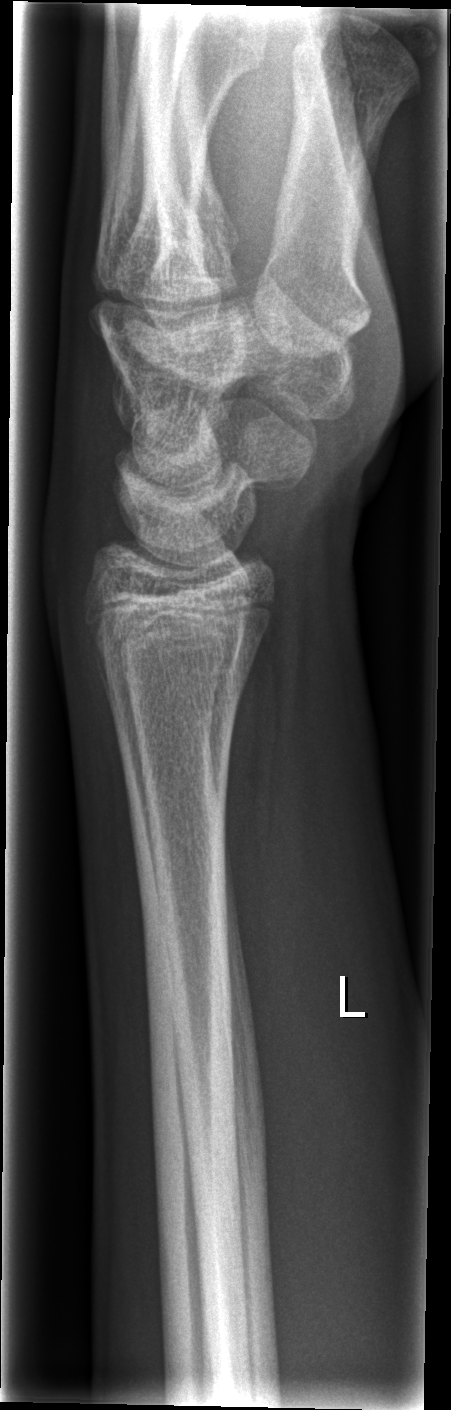 Left wrist XR | lateral | 17.4-year-old boy.
{"fracture": "none labeled"}